Lt wrist radiograph, lat, presentation radiograph, Siemens —
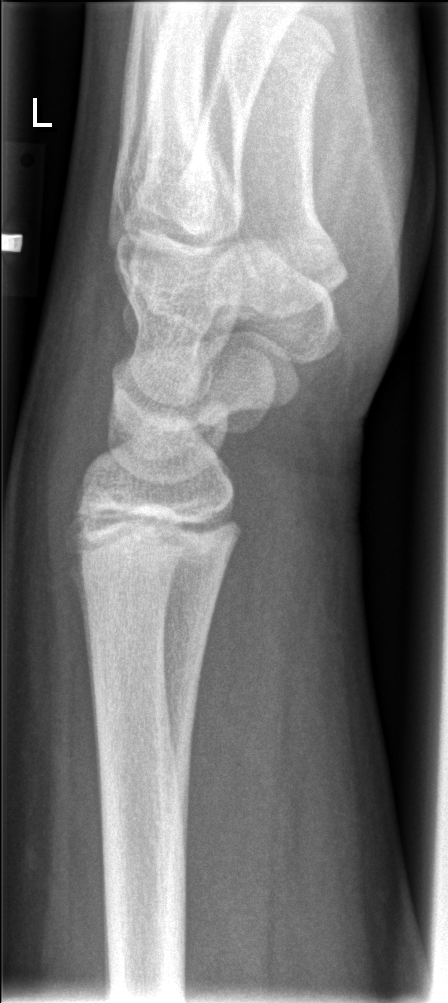 No fracture annotation.